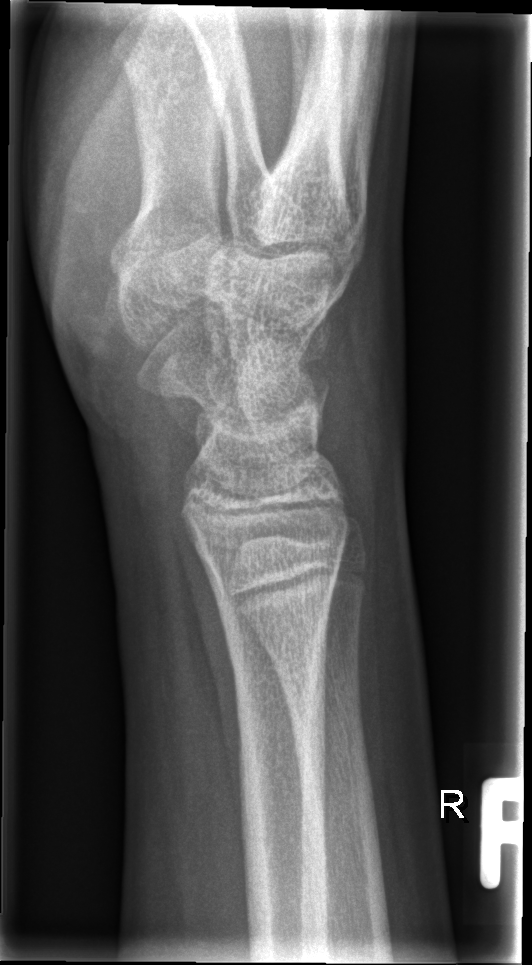
Right plain radiograph of the wrist | lateral | 13.5-year-old boy | presentation radiograph:
Fx: none labeled